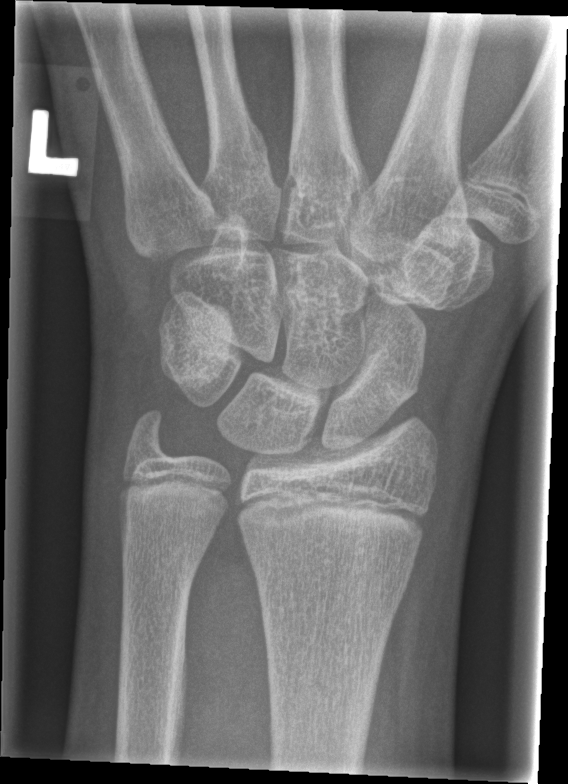 Left wrist plain radiograph of the wrist · posteroanterior view · pediatric patient (girl, age 12) · image width 81.8 mm:
Fracture = none labeled